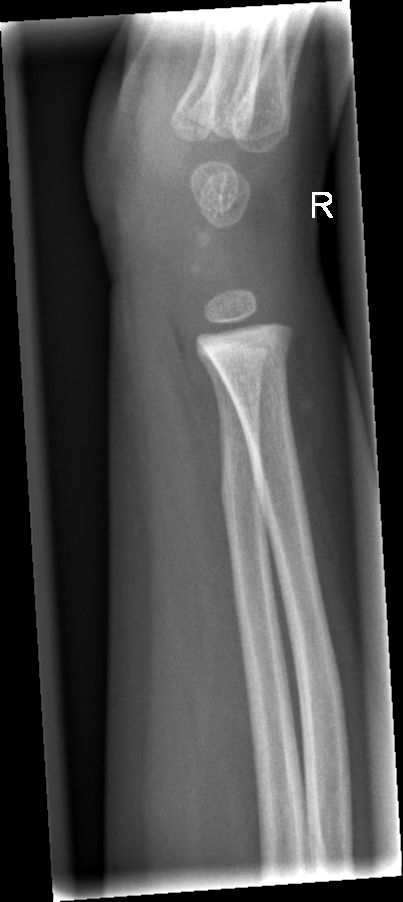

Lat projection; R wrist X-ray; age 2.9 y, female; 403x902
Findings: No fracture bounding box.